Lat projection · left wrist plain film —
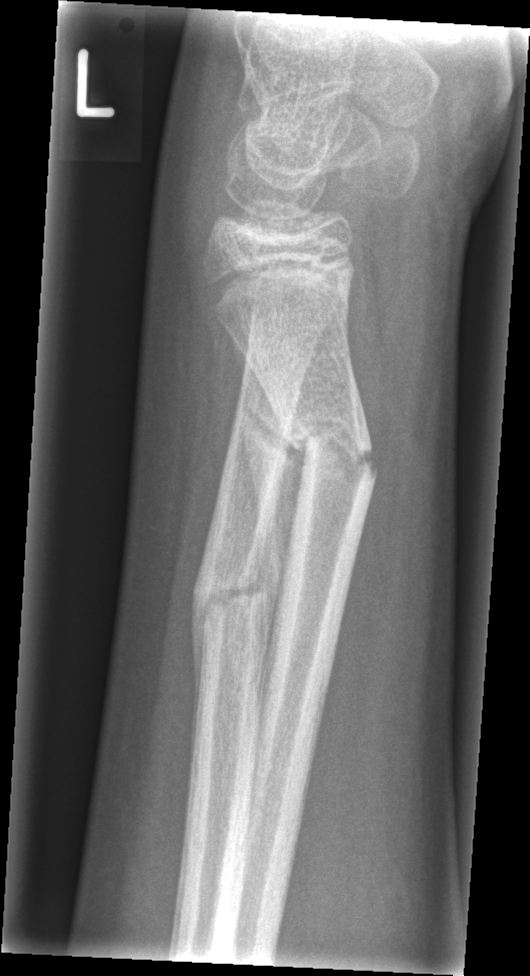

Two fractures at (284, 422, 384, 485), (191, 561, 279, 625). Periosteal new bone identified at (227, 325, 309, 735); (189, 590, 212, 779). Osteopenic.